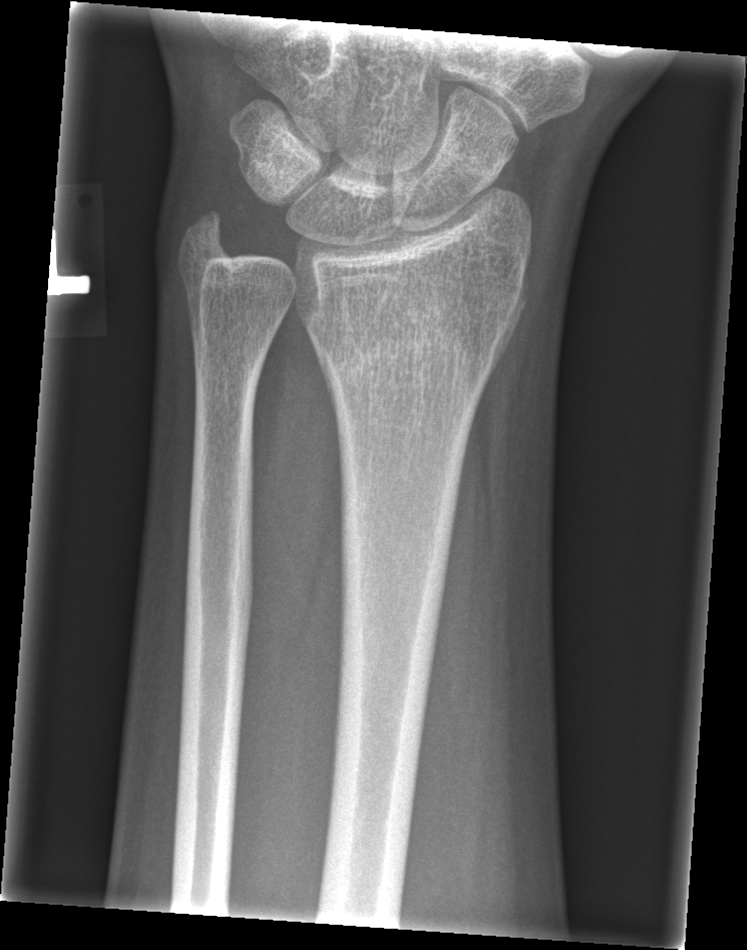

Left wrist X-ray; frontal; follow-up; acquired on Siemens
Fx = (left=313, top=302, right=502, bottom=409) (left=179, top=198, right=241, bottom=267)
periosteal reaction = (left=488, top=273, right=528, bottom=381)